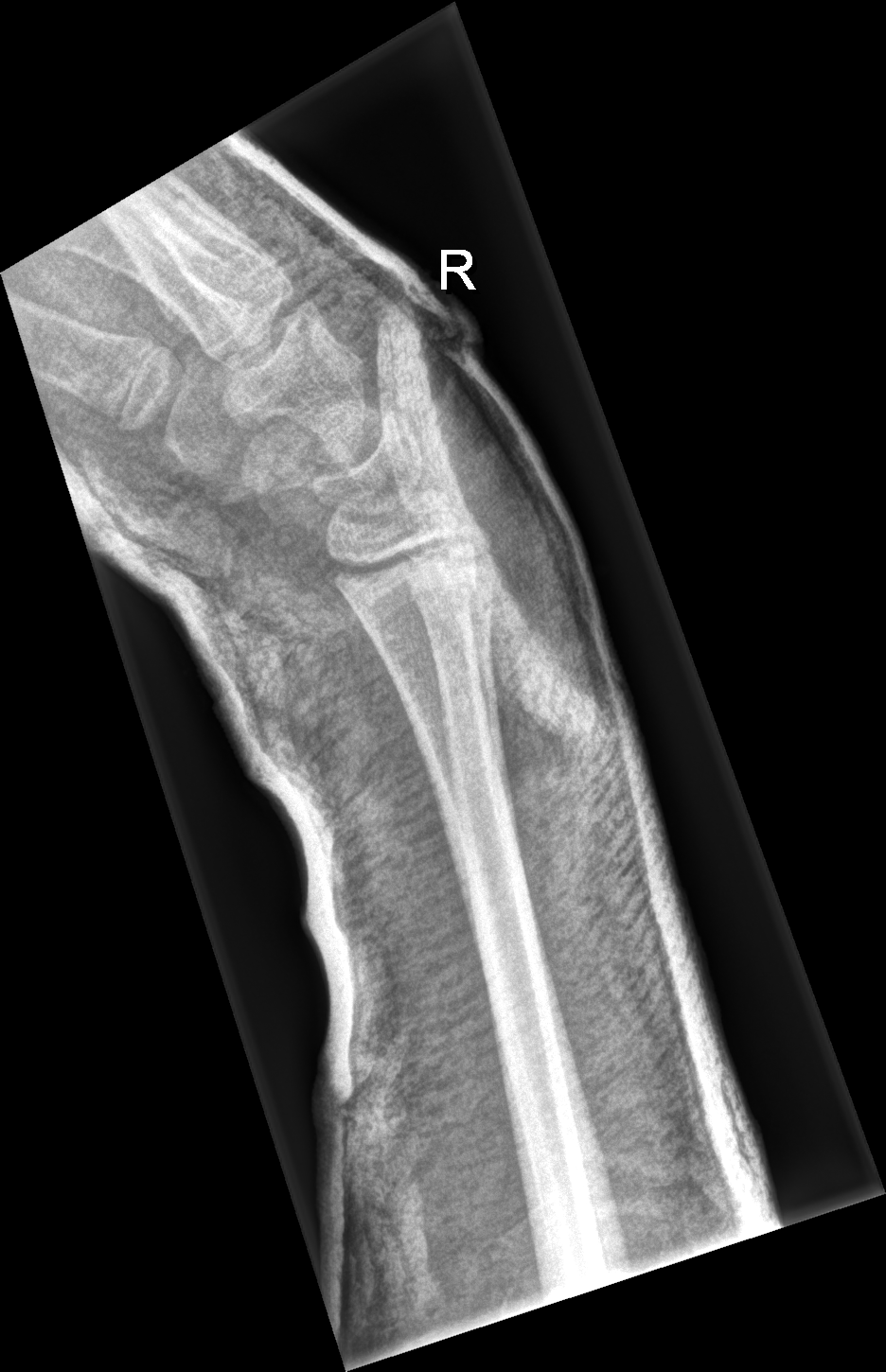
R wrist radiograph; lat projection; 13.3y M; subsequent exam
Fx: present but not clearly seen in this view
AO classification: 23r-E/2.1; 23u-E/7